L wrist X-ray | frontal | 12-year-old male:

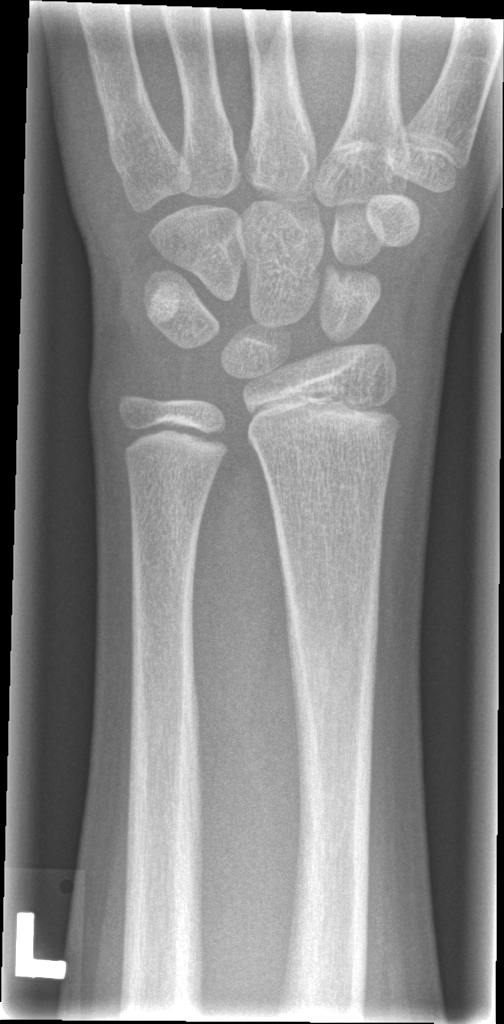
AO code 22r-D/2.1. One Fx at <284,584>-<384,696>.